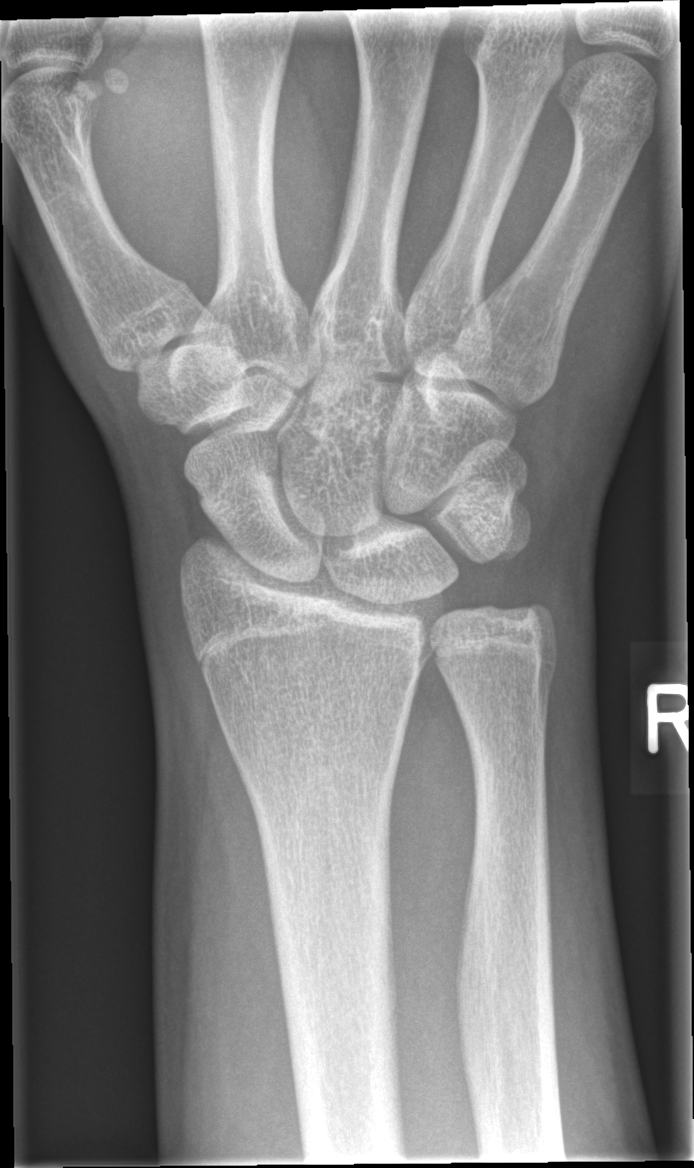
PA · R wrist X-ray · 14.9-year-old boy · Siemens · image 99.9 mm wide · image size 694x1168 —
bone anomaly = [x1=480, y1=564, x2=568, y2=658]
bone fracture = none labeled